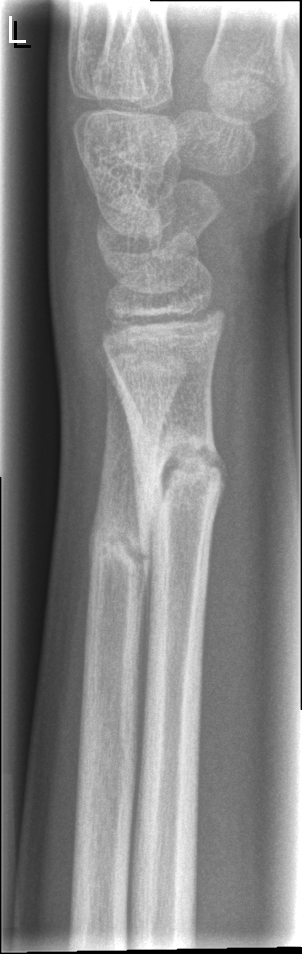

Lt wrist radiograph · lateral projection · 11.9y M.
Reduced bone mineral density.
Fx: <127,424>-<231,547>, <84,513>-<156,589>.
Two periosteal reaction at <99,344>-<165,670>; <203,433>-<229,539>.
AO code 23r-M/3.1; 23u-M/2.1.